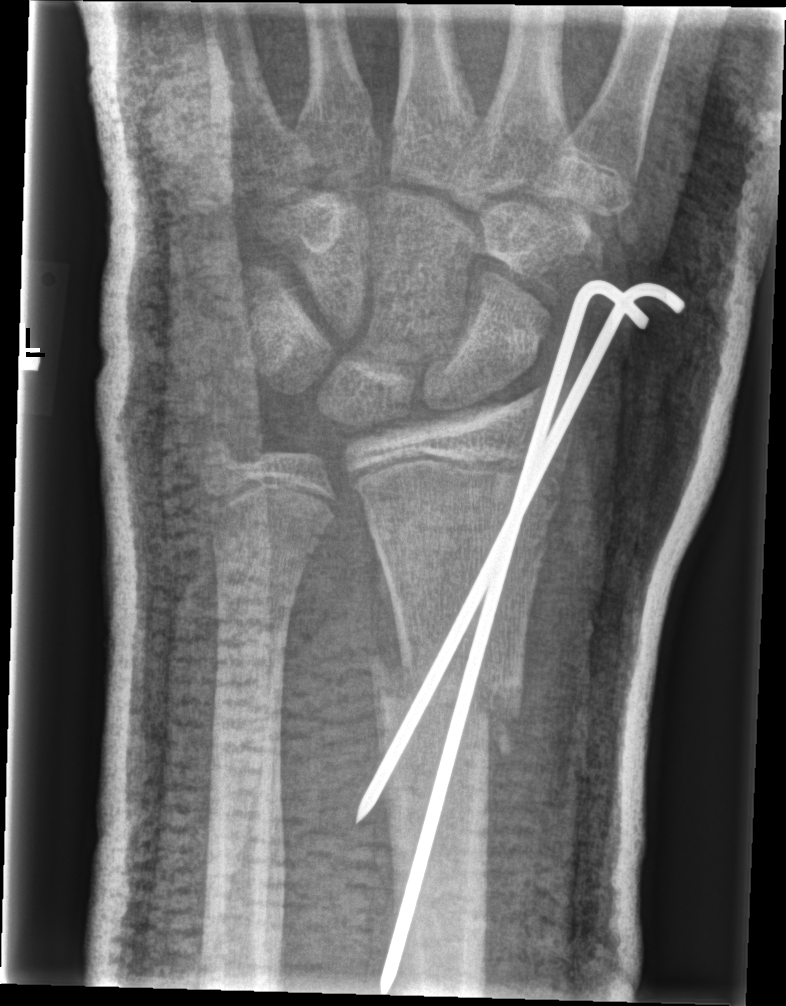

Left pediatric wrist radiograph | PA/AP projection | age 12.7 y, male | image width 113.2 mm —
FINDINGS — Metallic implant — 352 278 688 996. Fractures — 365 649 526 755
  190 423 252 487. AO code 23r-M/3.1; 23u-E/7.